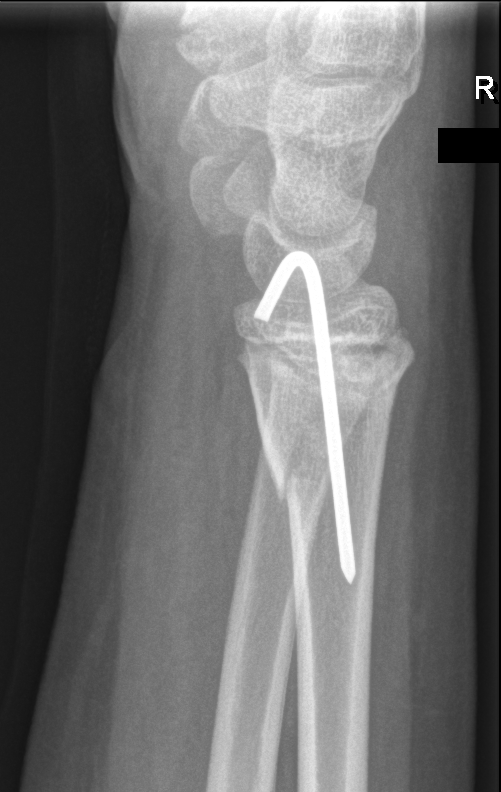
Lateral projection, Rt wrist X-ray, 13-year-old boy, follow-up study, acquired on Siemens.
Boxes as x1,y1,x2,y2 (top-left / bottom-right, pixel units). AO/OTA classification: 23r-M/3.1. Fracture identified at [267, 338, 418, 510]. One metal at [250, 246, 360, 589].